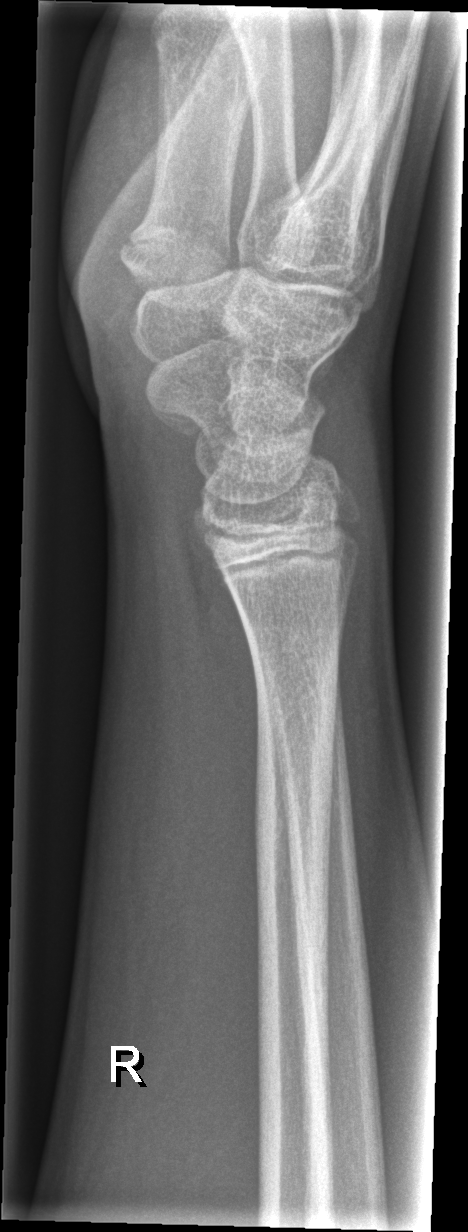 R wrist plain film | lateral view | image size 468x1232 —
No Fx annotated.